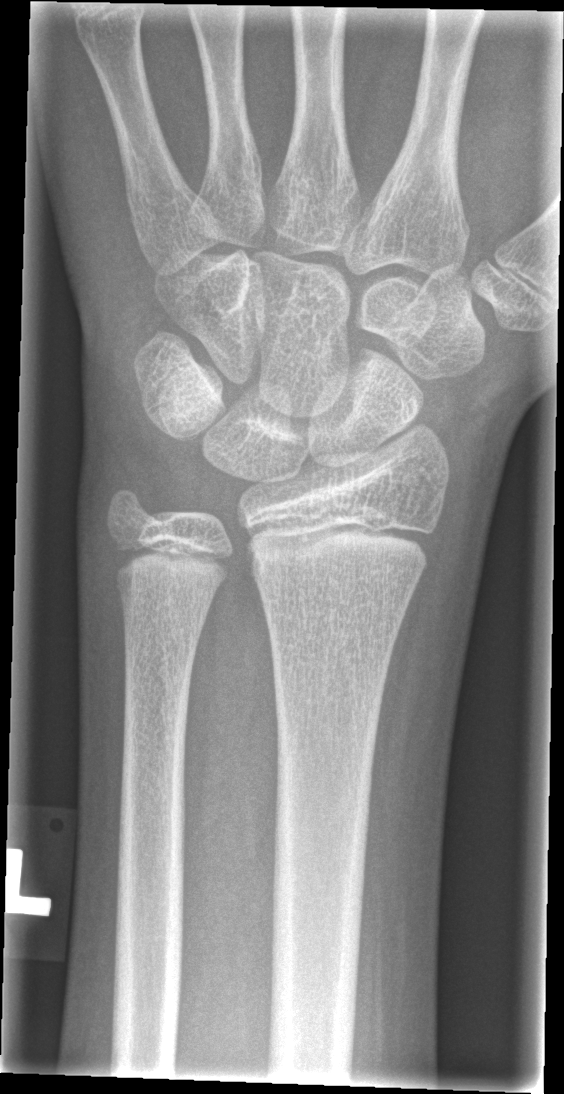 L wrist plain film | frontal projection | initial study —
Q: Any fracture seen?
A: No fracture annotation